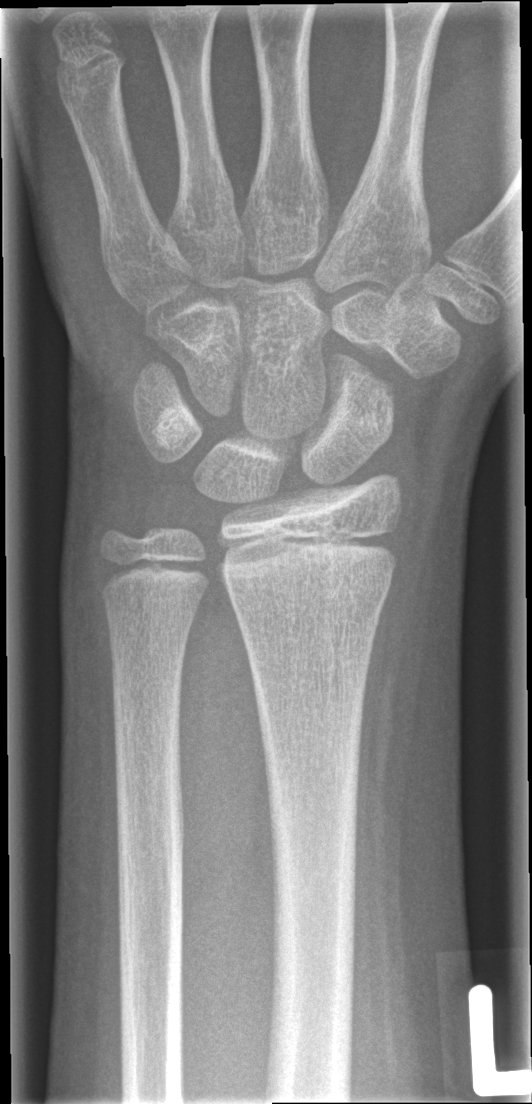

PA projection, left plain radiograph of the wrist, 532 x 1104 px —
- AO/OTA classification: 23r-M/2.1.
- Fracture present but not clearly seen in this view.